PA/AP view, Rt wrist X-ray, initial study —

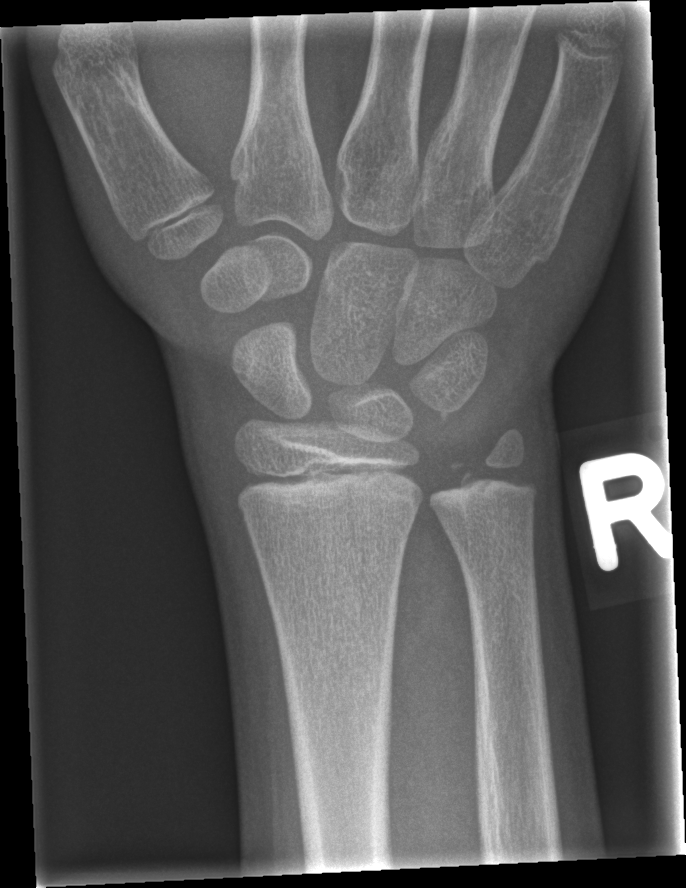
ao: 23u-E/1
fracture: 1 @ [x1=447, y1=454, x2=542, y2=509]